Rt wrist XR; lateral projection; age 12.7 y, male
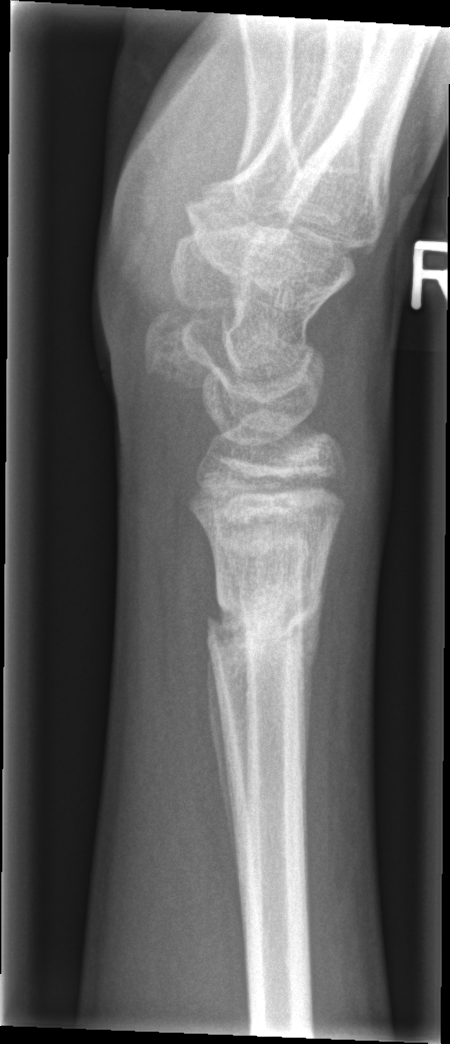

• Fracture classified AO/OTA 23r-M/3.1.
• One periosteal reaction at (206, 634, 242, 889).
• Bone fracture identified at (205, 595, 322, 656).
• Reduced bone mineral density.